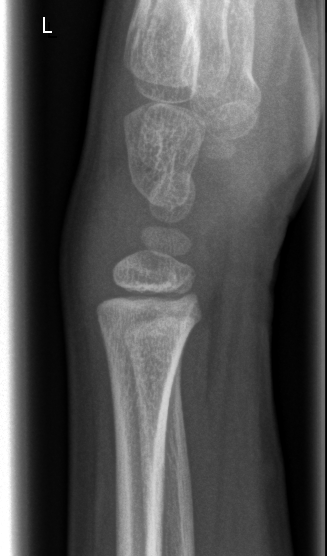 Lt wrist X-ray, lat:
FINDINGS — Fracture: none labeled. Soft-tissue swelling — (63, 149, 150, 307).